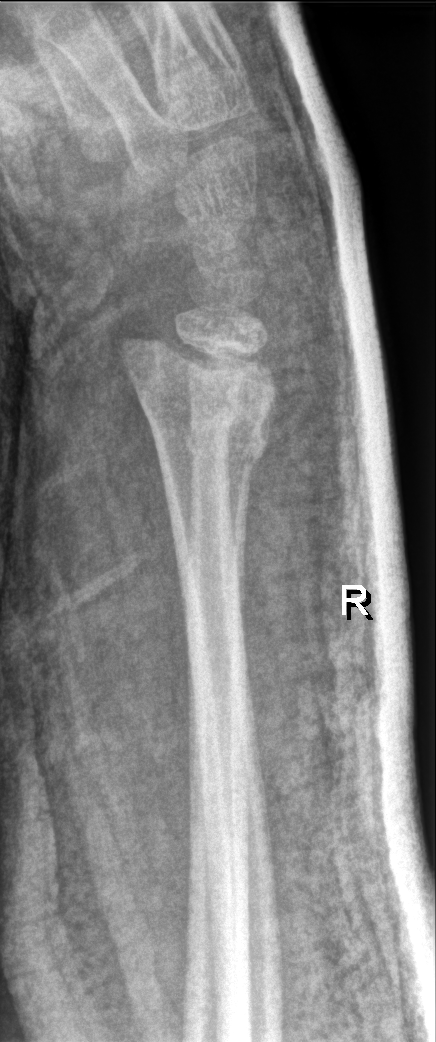

Lat | R wrist radiograph | 7.8y M | Siemens —
Coordinates are [x1, y1, x2, y2] in image pixels. One fracture at (left=137, top=385, right=277, bottom=477). Fracture classified AO/OTA 23-M/3.1.